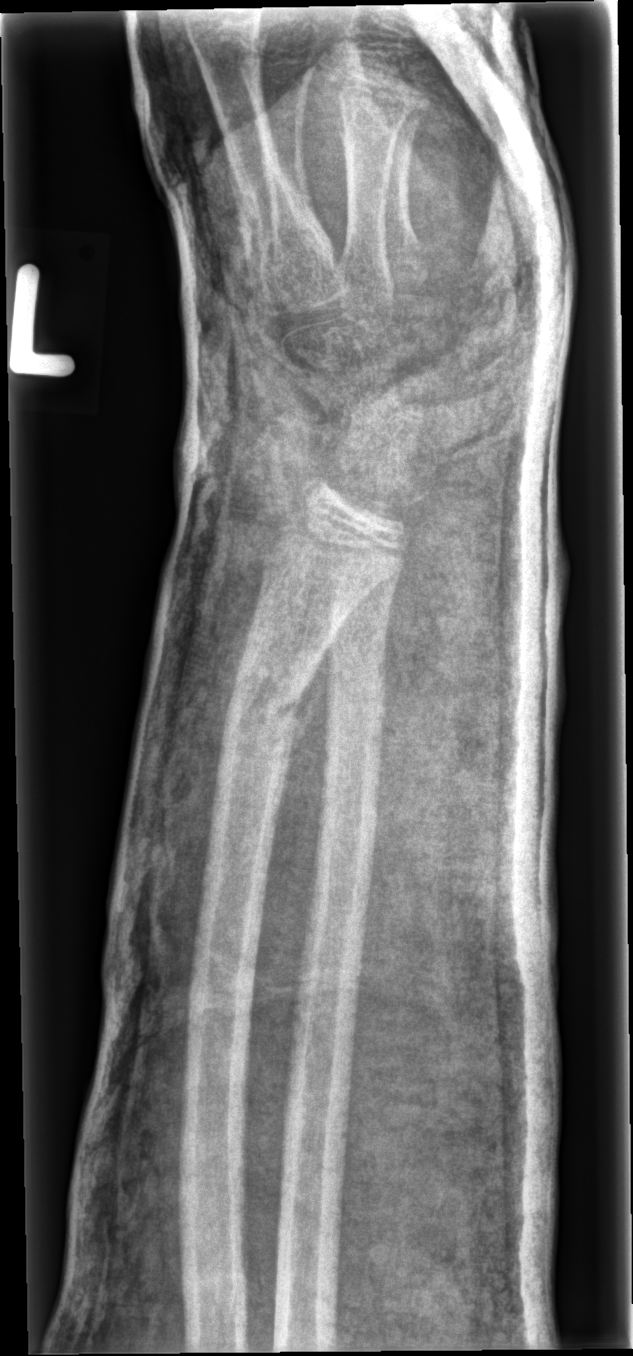
Lateral projection; L wrist XR; pediatric patient (girl, age 8.9); imaged through cast:
(pixel coordinates, top-left origin, xyxy)
AO classification = 23-M/2.1
fracture = (219, 673, 319, 768)